Rt plain radiograph of the wrist, lateral projection, age 16.3 y, girl: 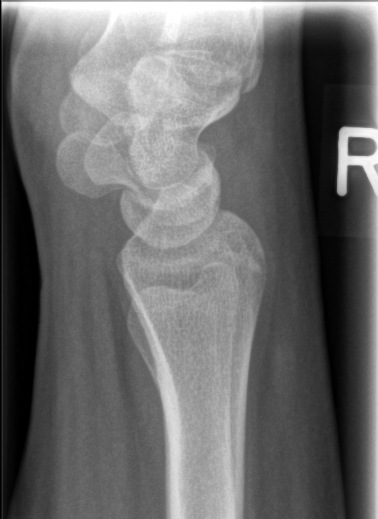
fracture: none labeled